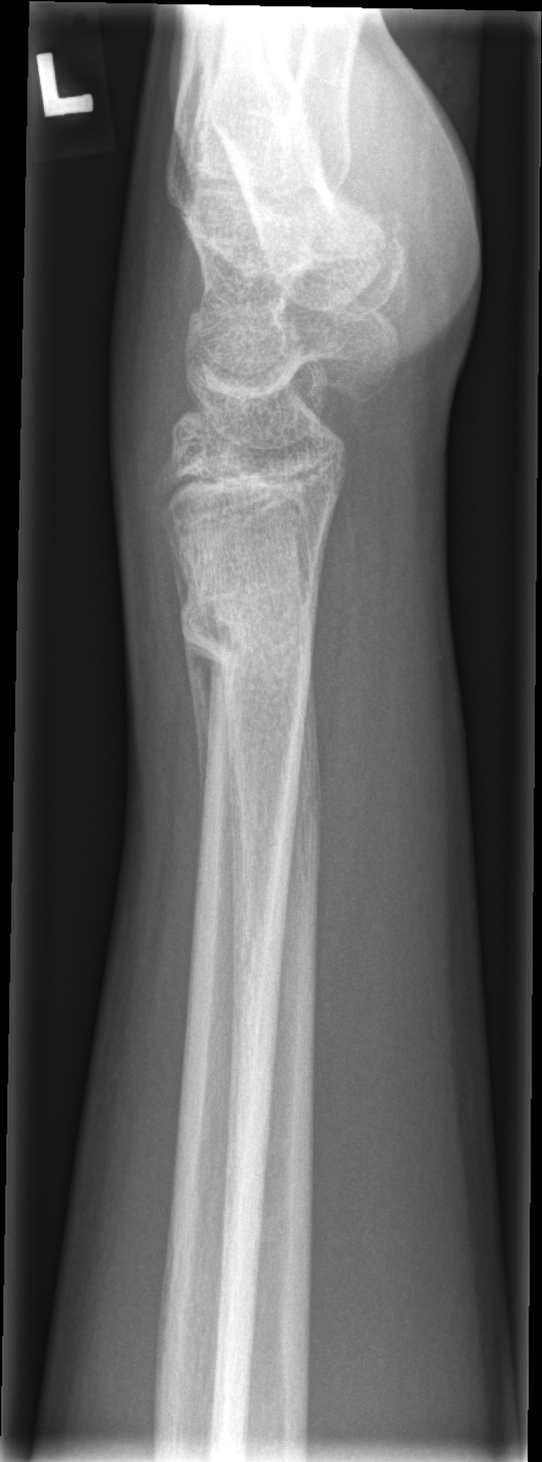 Left wrist X-ray · lateral projection · boy, 13.2 yo · acquired on Siemens:
FINDINGS — AO code 23r-M/3.1; 23u-M/2.1; 23u-E/7. Reduced bone mineral density. One periosteal thickening at 160,513,219,859. Bone fracture: 174,569,324,705.